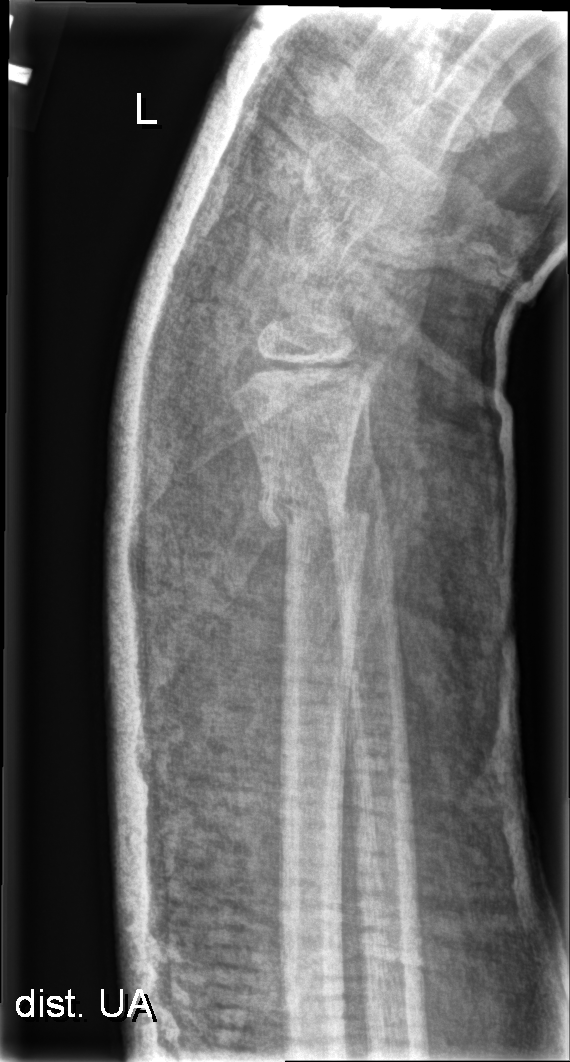 Lateral view; Lt wrist radiograph; in cast; 82.1 mm image width —
{"ao": "23-M/3.1", "fracture": "<254,480>-<374,535>; <314,451>-<385,494>"}